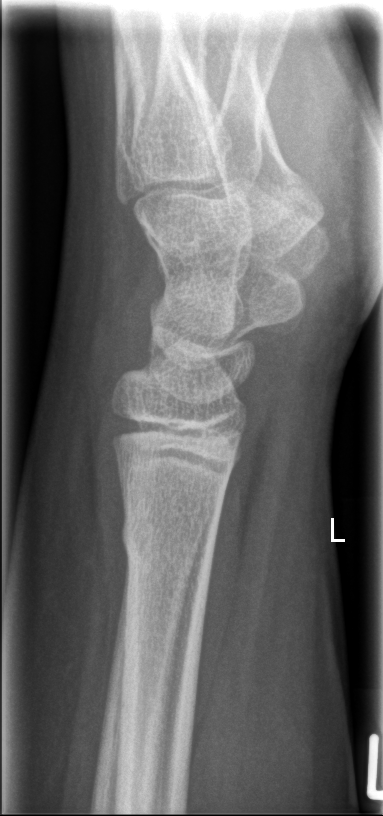 Left wrist plain film; lat view; presentation radiograph.
Q: Any fracture seen?
A: Fracture identified at 118 506 222 565